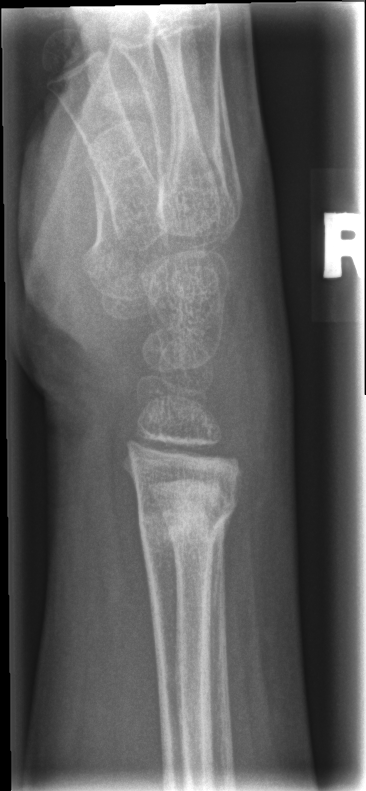

Lat projection; right wrist pediatric wrist radiograph.
Fx = 1 @ [139, 487, 241, 554]